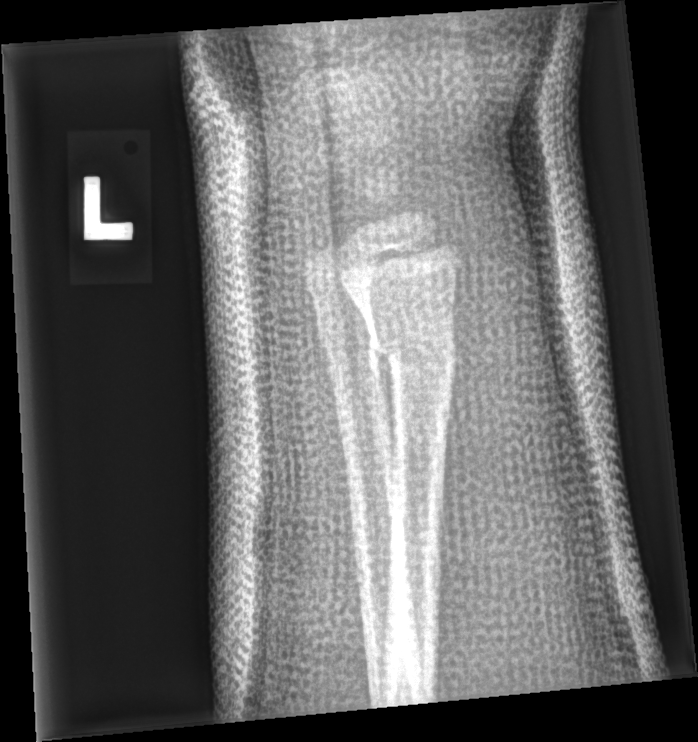

Left wrist plain film | lat projection | follow-up | in cast:
• Coordinates are [x1, y1, x2, y2] in image pixels.
• Bone fracture identified at (left=363, top=319, right=460, bottom=384), (left=314, top=312, right=384, bottom=366).
• AO code 23-M/2.1.